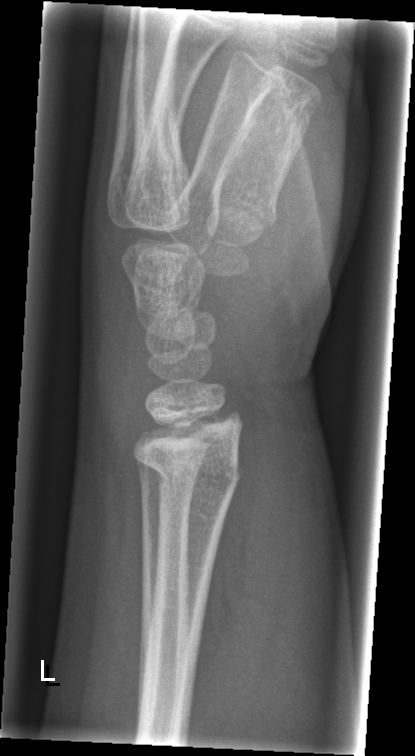

Lateral projection; Lt pediatric wrist radiograph; 415x756:
- Bounding boxes in image-pixel xyxy.
- One fracture at bbox(133, 448, 247, 504).
- AO code 23r-M/2.1.